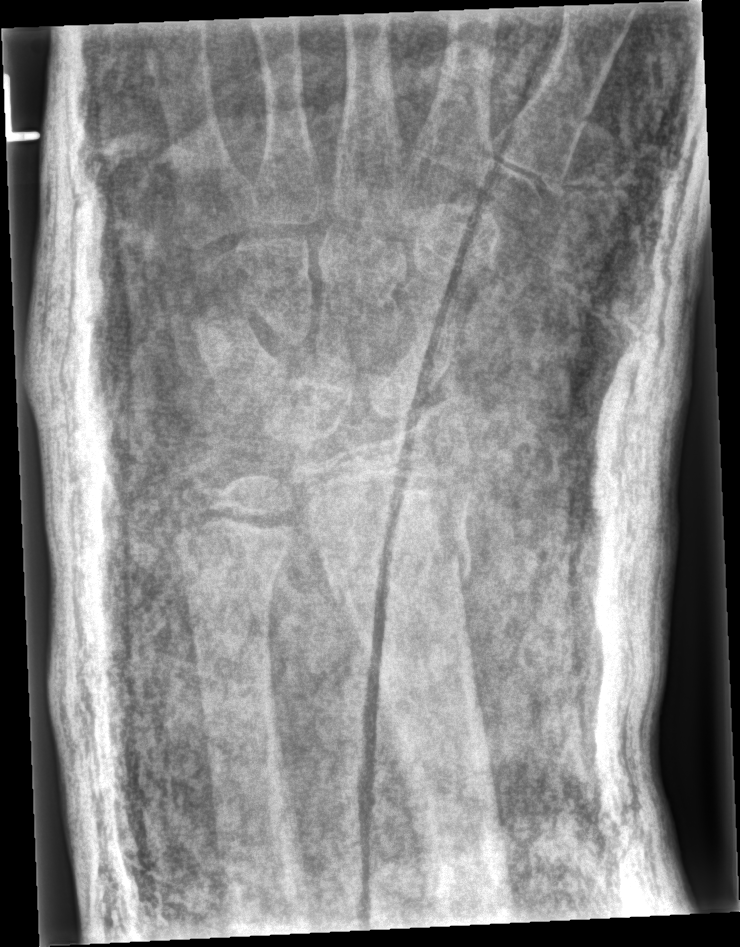 Lt pediatric wrist radiograph, frontal, pediatric patient (boy, age 10.7), image width 106.6 mm:
Fracture: <313,519>-<476,609>.